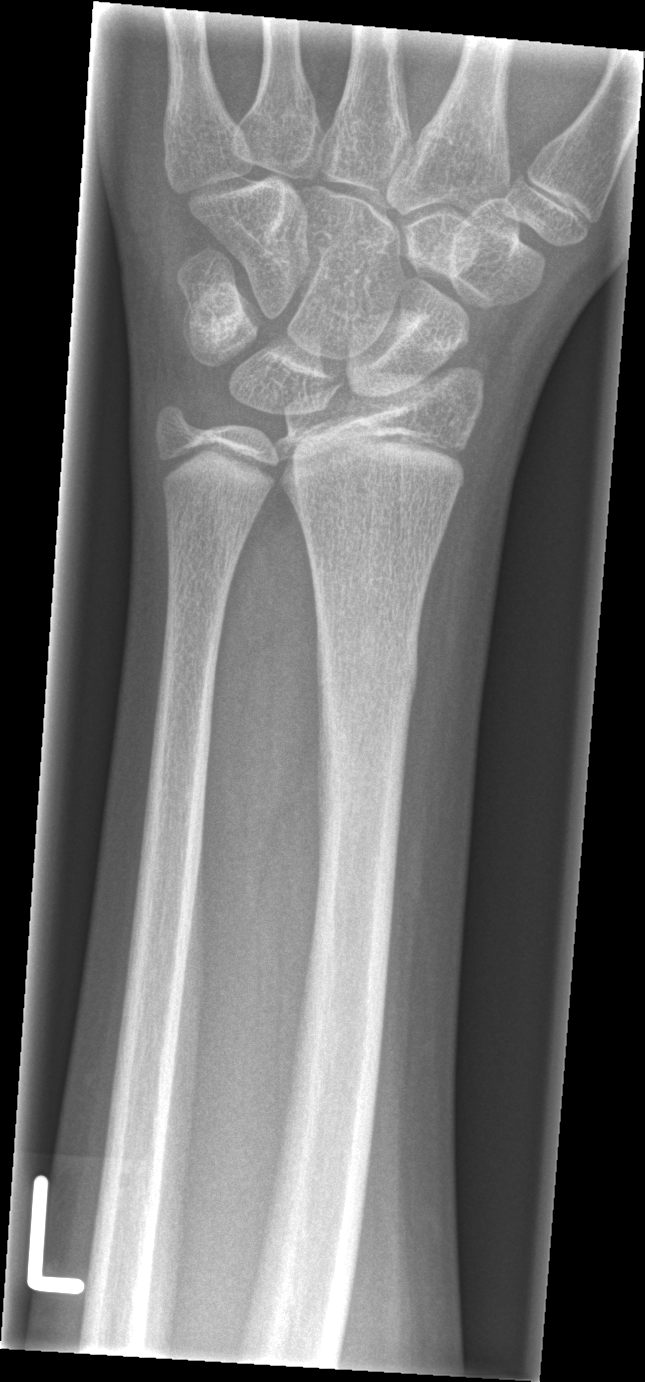

AP view; left wrist plain film; 645x1382.
FINDINGS — (pixel coordinates, top-left origin, xyxy) Fracture: bbox(314, 622, 422, 718).